Right wrist plain radiograph of the wrist | lateral projection | 14.2y M | detector: Siemens:
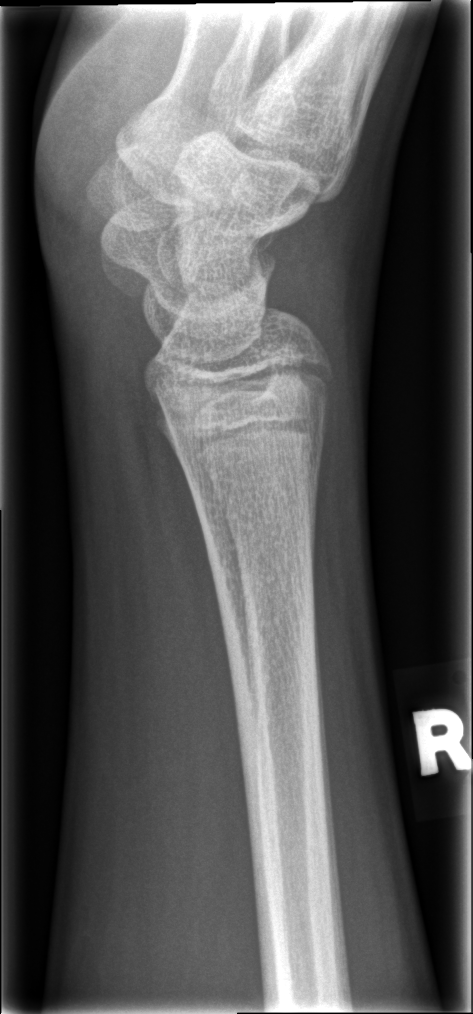

FINDINGS: No fracture annotation.